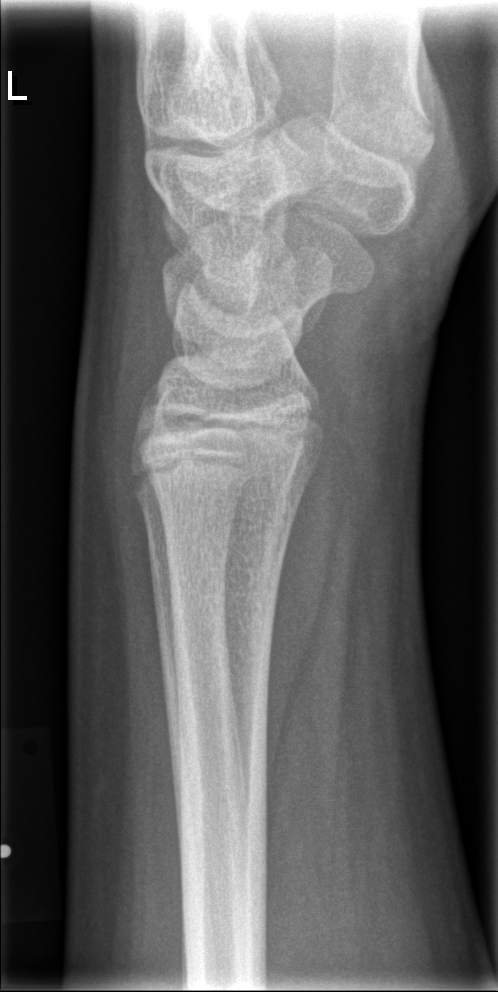 Lt wrist X-ray · lat projection · male, 14.7 yo · diagnosis uncertain · 498 x 992 px
bone fracture: none labeled